Lateral view; right pediatric wrist radiograph; initial study.
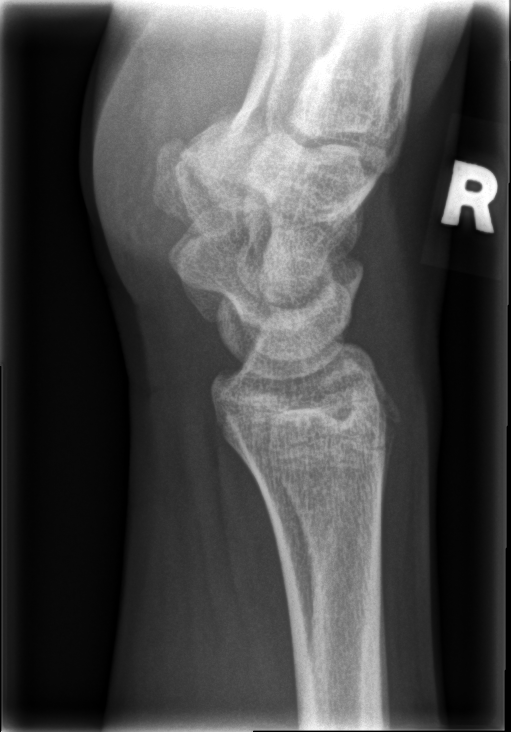
No fracture labeled.